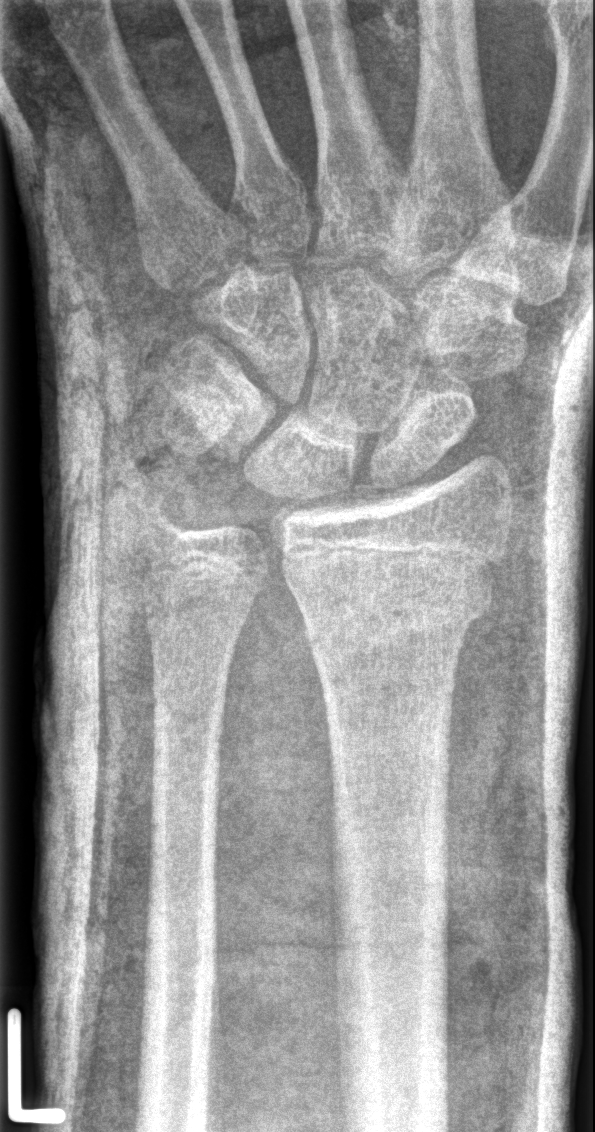

Lt wrist XR · posteroanterior view · boy, 14.8 yo · follow-up study · cast in situ —
FINDINGS: (coordinates are [x1, y1, x2, y2] in image pixels) One Fx at [x1=290, y1=588, x2=493, y2=634]. AO/OTA classification: 23r-M/3.1; 23u-E/7.